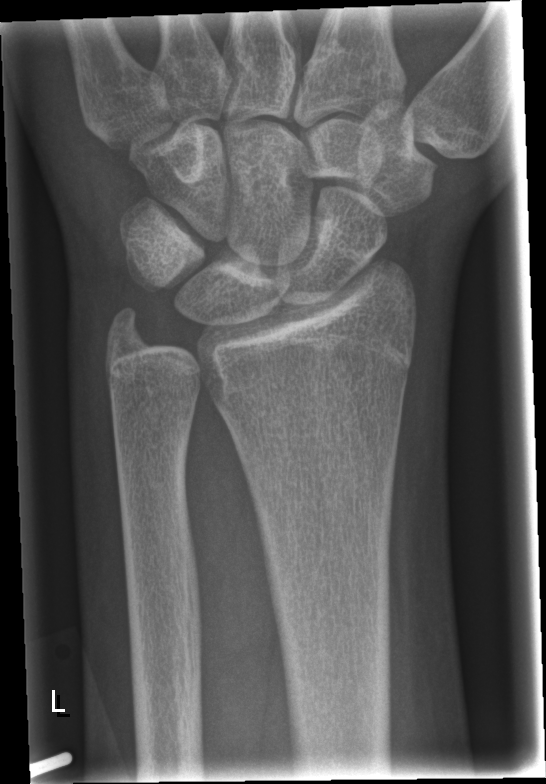 PA view, Lt wrist X-ray, detector: Siemens —
  fracture: none labeled